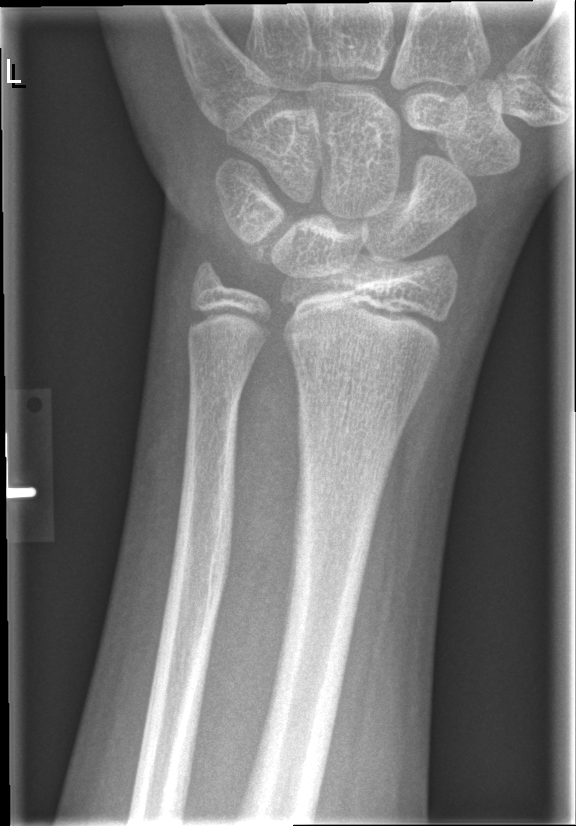 PA | left plain radiograph of the wrist | age 9.4 y, girl | image 82.9 mm wide | 576 x 826 px.
Fracture: none labeled.